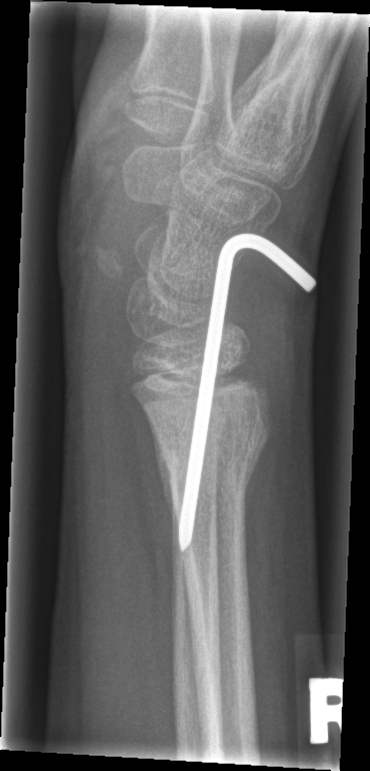 Lat projection · R wrist radiograph:
Fx = (155, 412, 271, 482)
osteopenia = present
metallic implant = (175, 227, 317, 554)